Lateral view · L wrist plain film · 8-year-old boy · index exam

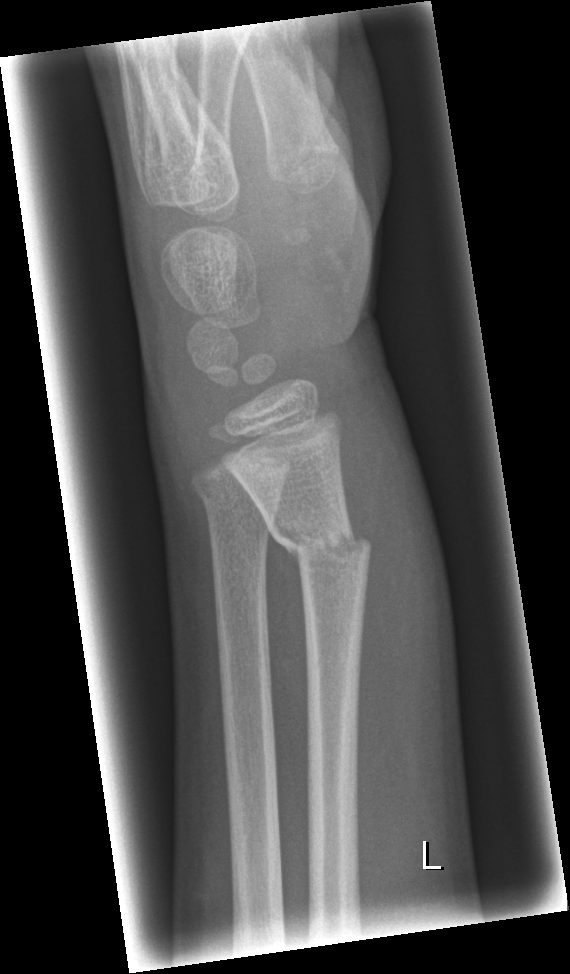
Bounding boxes in image-pixel xyxy. Bone fractures — [267, 511, 374, 571]; [195, 480, 285, 528].